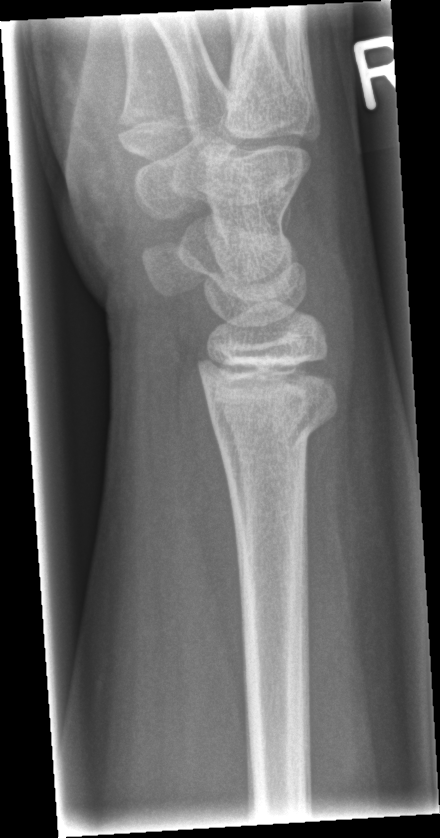
Rt wrist XR; lat view; index exam; 440 by 838 pixels.
(bounding boxes in image-pixel xyxy)
AO classification: 23r-M/2.1
fracture: 199 378 342 456